Lateral view, right plain radiograph of the wrist, girl, 3.8 yo, subsequent exam, cast present —

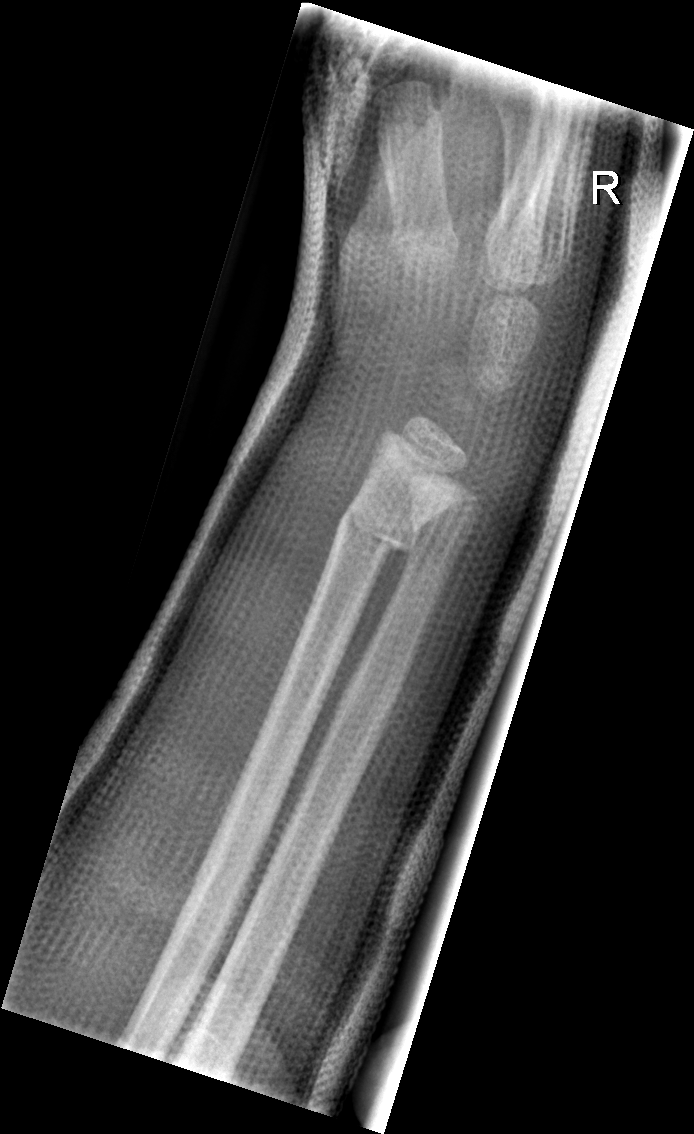 {
  "_coords": "bounding boxes in image-pixel xyxy",
  "fracture": "1 @ 331 496 425 560"
}